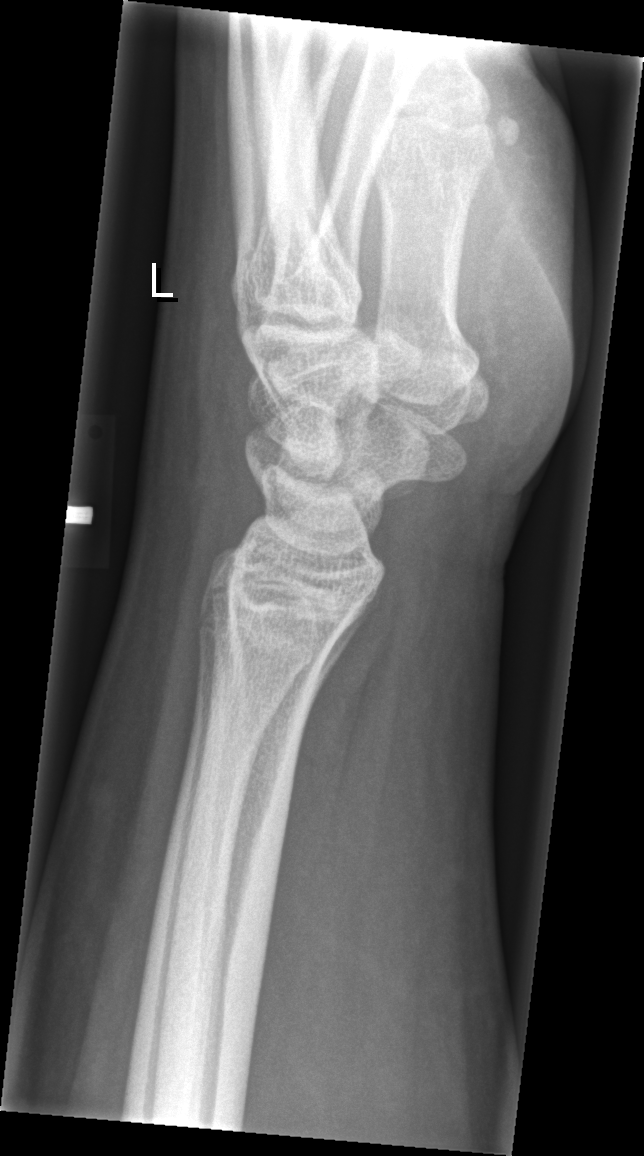
Lt wrist plain film; lat view; 15.4y M; presentation radiograph; diagnosis uncertain —
Q: Is there a fracture?
A: Fx: none